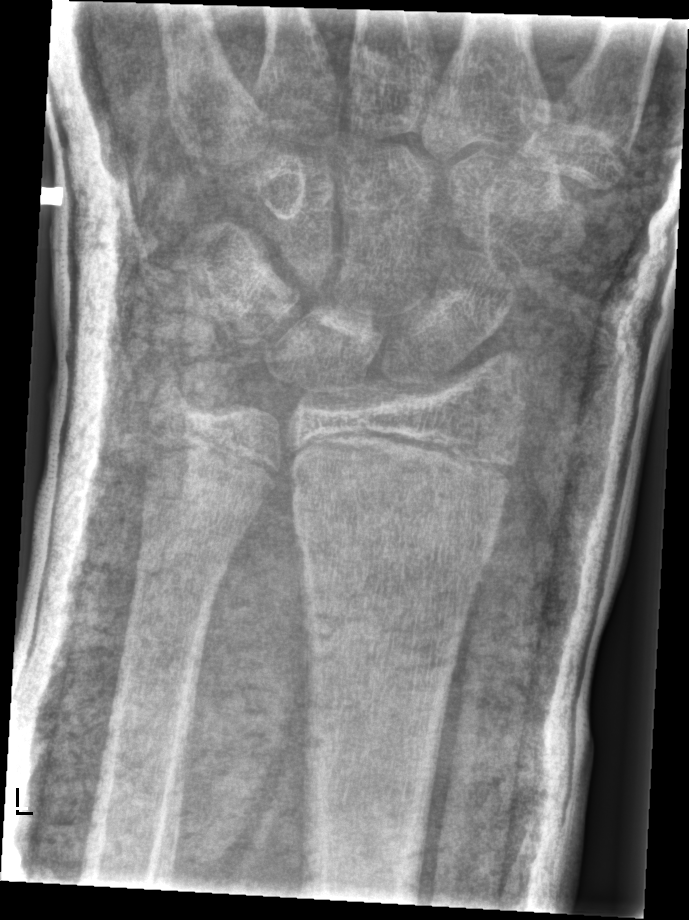
PA · L plain radiograph of the wrist · male, 15.1 yo · in cast
Fracture: present but not clearly seen in this view.